Right wrist plain film, PA projection, 10.2y M, detector: Siemens, 506 x 1022 px —
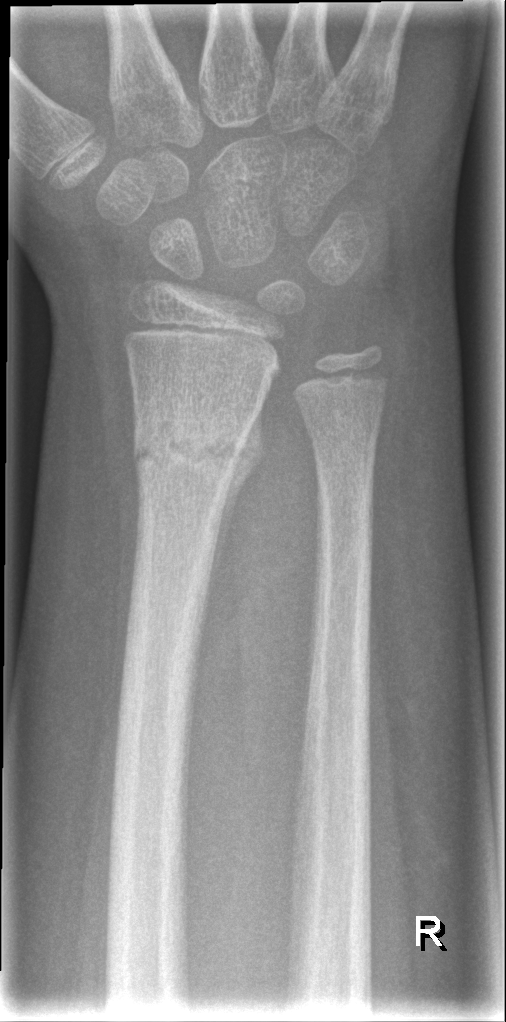

Reduced bone mineral density. One periosteal thickening at bbox(198, 394, 267, 648). Bone fracture — bbox(126, 410, 259, 485). AO code 23r-M/3.1.